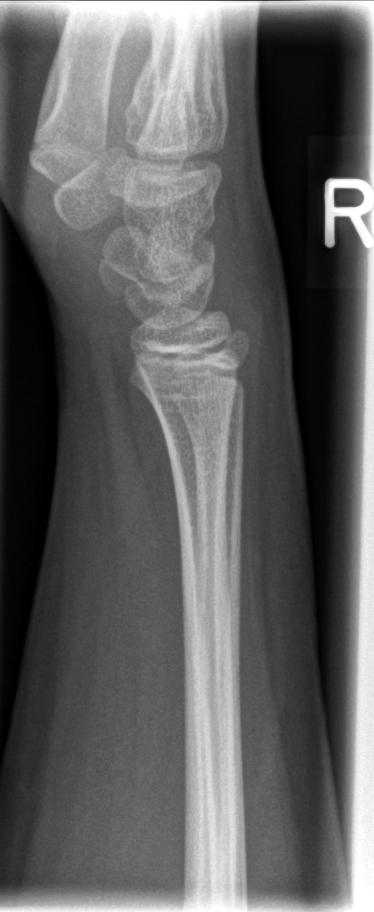

Lateral; Rt wrist X-ray; image size 374x912:
Findings: No fracture annotation.